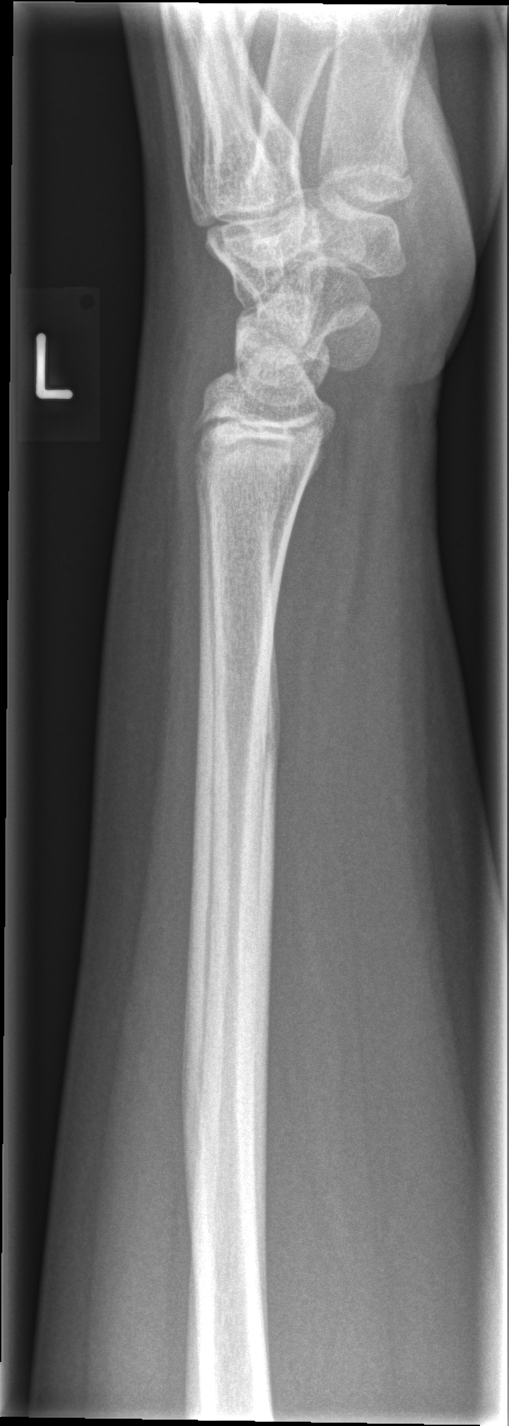

L wrist radiograph | lateral | initial study.
Bone fracture: none labeled